PA view · right wrist XR

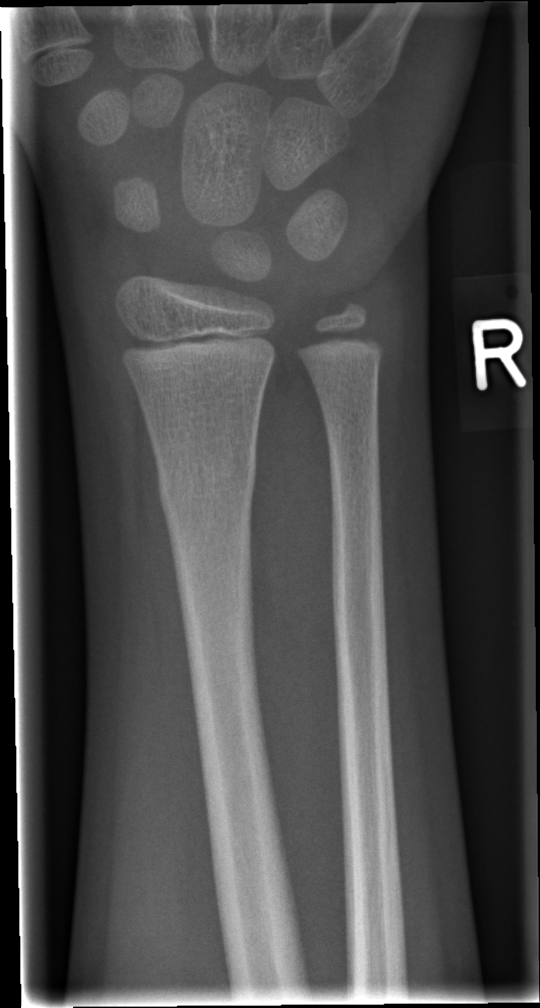
Fracture: 1 @ 153 449 260 524
AO classification: 23r-M/2.1